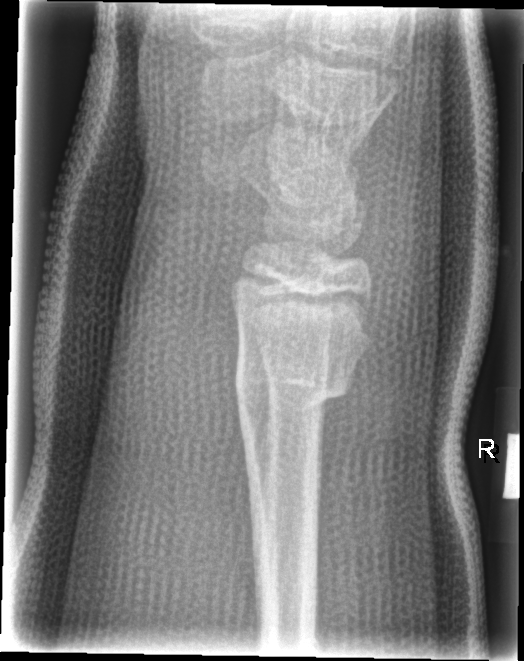 Right wrist plain film, lateral view, subsequent exam
(coordinates are [x1, y1, x2, y2] in image pixels)
Q: Any fracture seen?
A: Fracture: [231, 349, 356, 427]